Rt wrist X-ray, lateral
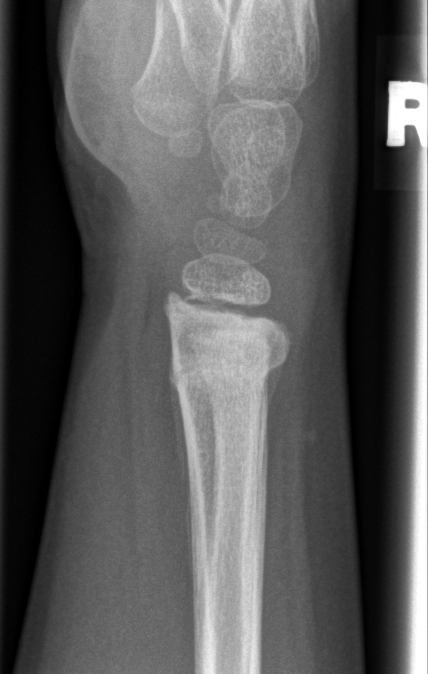

{
  "_coords": "boxes as x1,y1,x2,y2 (top-left / bottom-right, pixel units)",
  "osteopenia": "present",
  "fracture": "[x1=165, y1=348, x2=290, y2=399]",
  "periostealreaction": "[x1=172, y1=372, x2=196, y2=568]",
  "ao": "23-M/2.1"
}